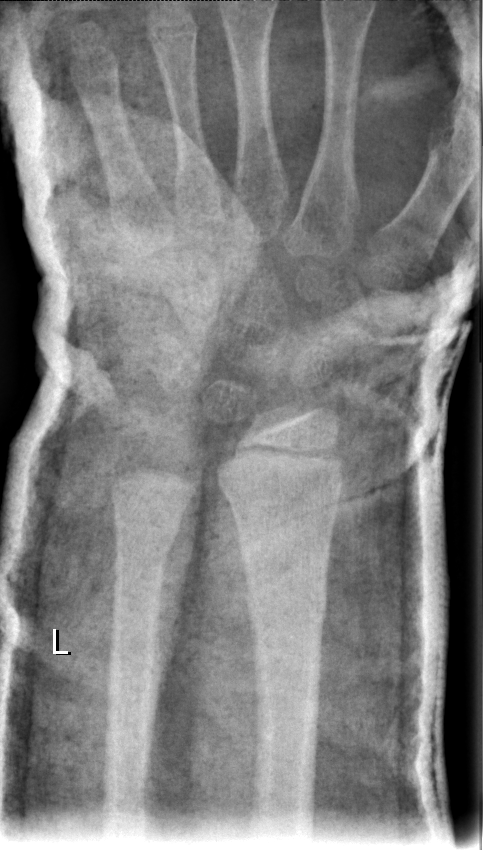
PA projection; L wrist radiograph; subsequent exam; imaged through cast; 483 x 850 px:
Coordinates are [x1, y1, x2, y2] in image pixels. Fx — 238,564,333,646
  110,502,186,563. AO code 23r-M/3.1; 23u-M/2.1.